Right wrist radiograph; frontal; age 15.1 y, female; acquired on Siemens; 672 x 1122 px

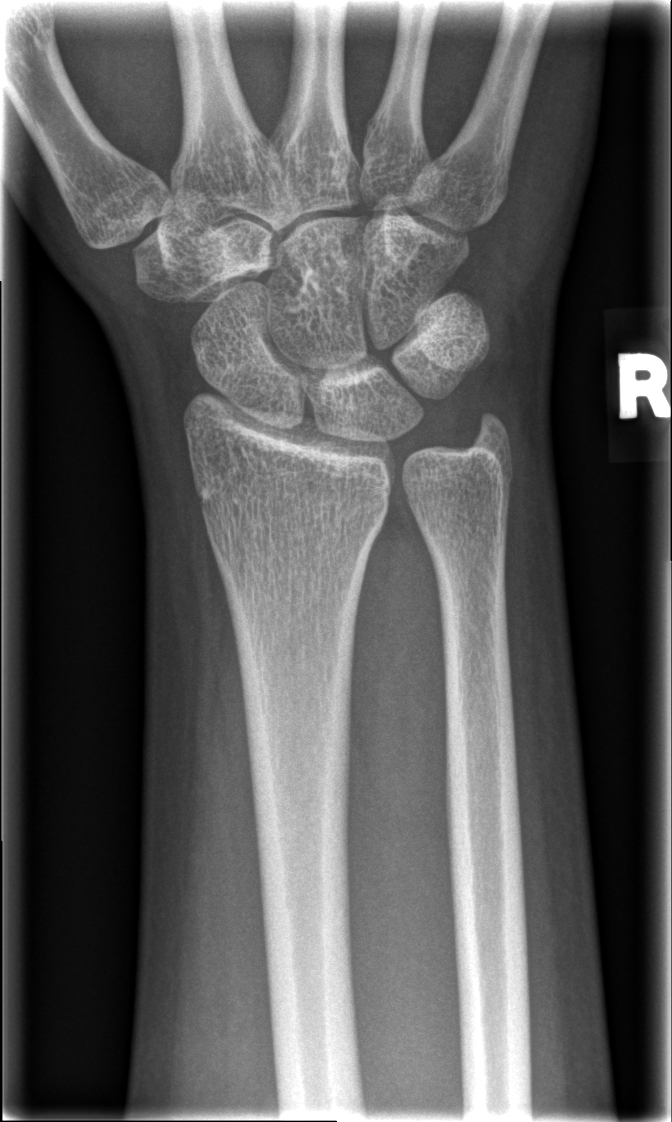
No fracture bounding box.